Lat projection; left wrist plain film; 8.1y F; subsequent exam; imaged through cast:

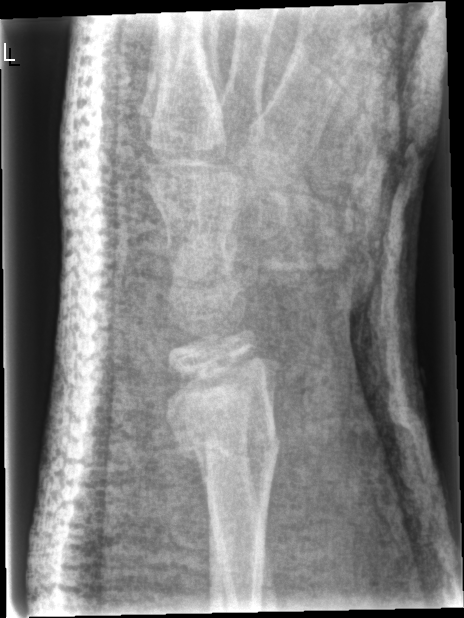 Findings: Bone fracture — (left=170, top=428, right=290, bottom=473).